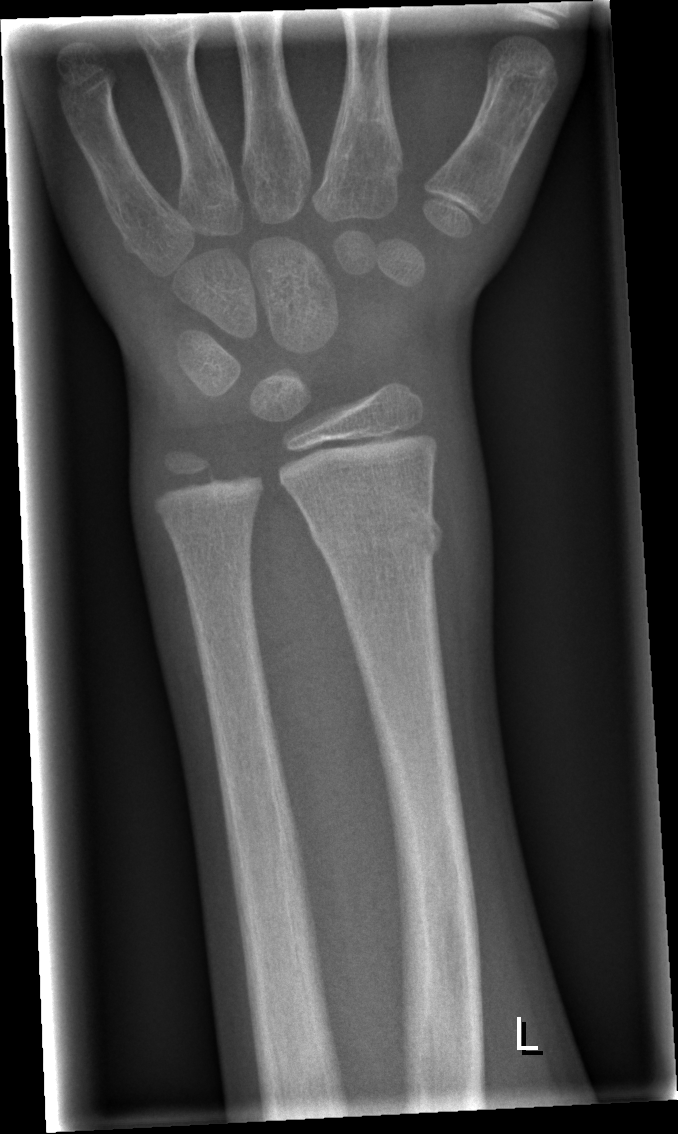
PA/AP · L plain radiograph of the wrist · 7y M
Fx = (left=308, top=509, right=448, bottom=565)
AO/OTA = 23r-M/3.1